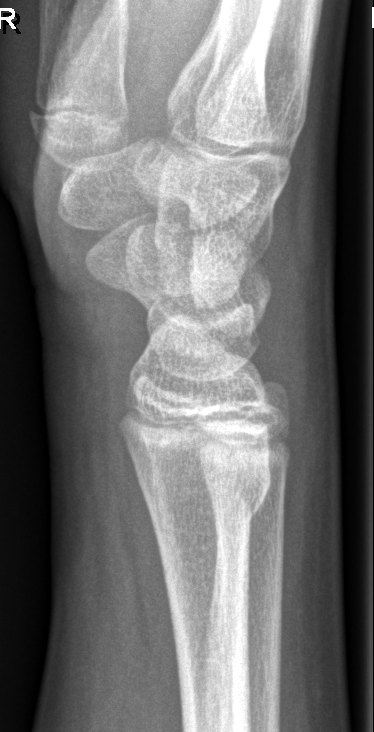

Lat view · right wrist plain film —
FINDINGS — Bone fracture: [132, 453, 277, 529]. Fracture classified AO/OTA 23r-M/2.1.